Left plain radiograph of the wrist | frontal view | 569 x 922 px 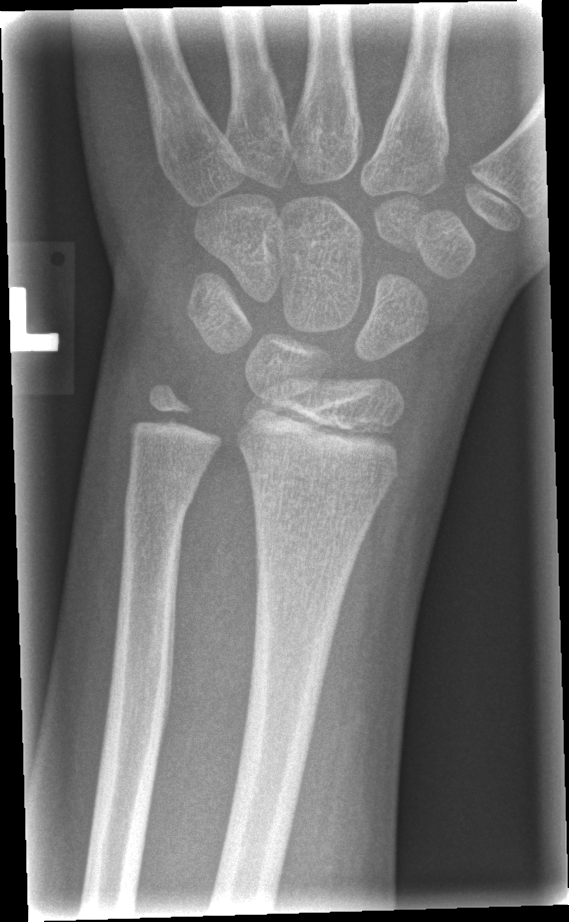   ao: 23u-M/2.1
  fracture: 1 @ <120,466>-<201,536>